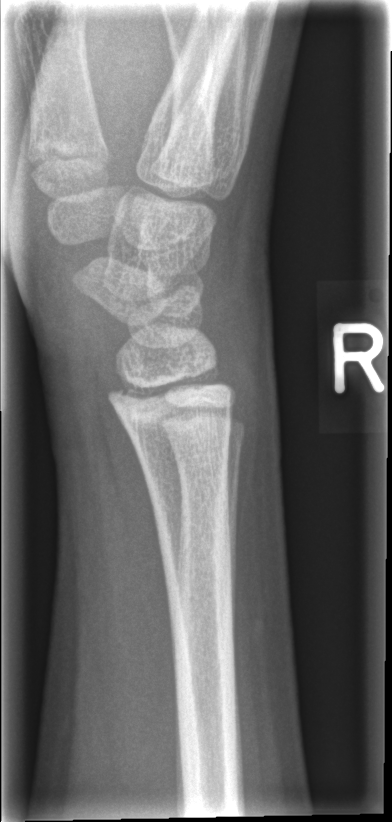
Right wrist XR, lateral view, 10.7y M:
Fx = none labeled